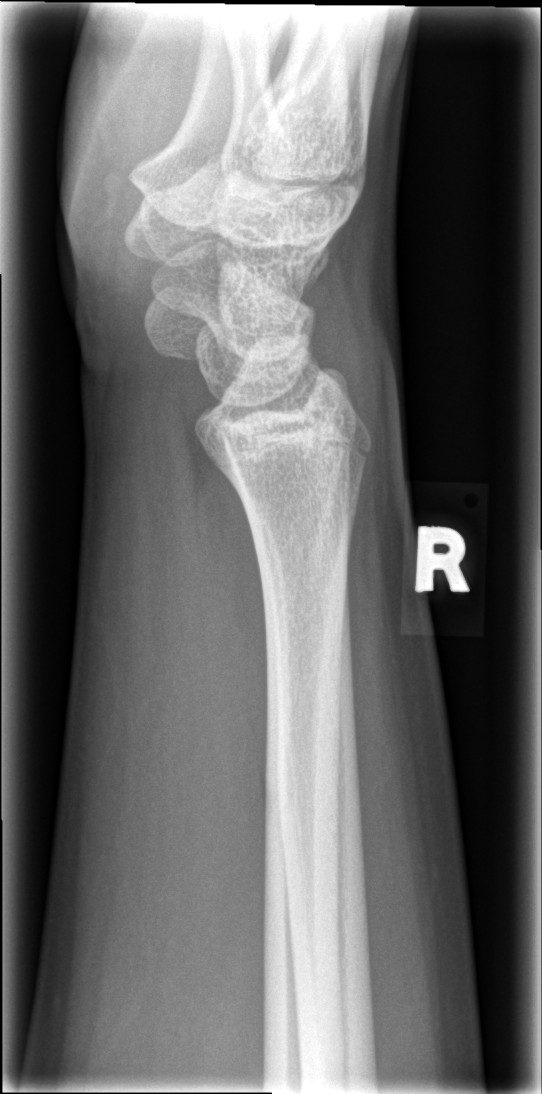
Right pediatric wrist radiograph · lat view · female, 15.5 yo · presentation radiograph · Siemens.
FINDINGS — Fx: none.